Left wrist XR | AP projection | 2.6-year-old boy.
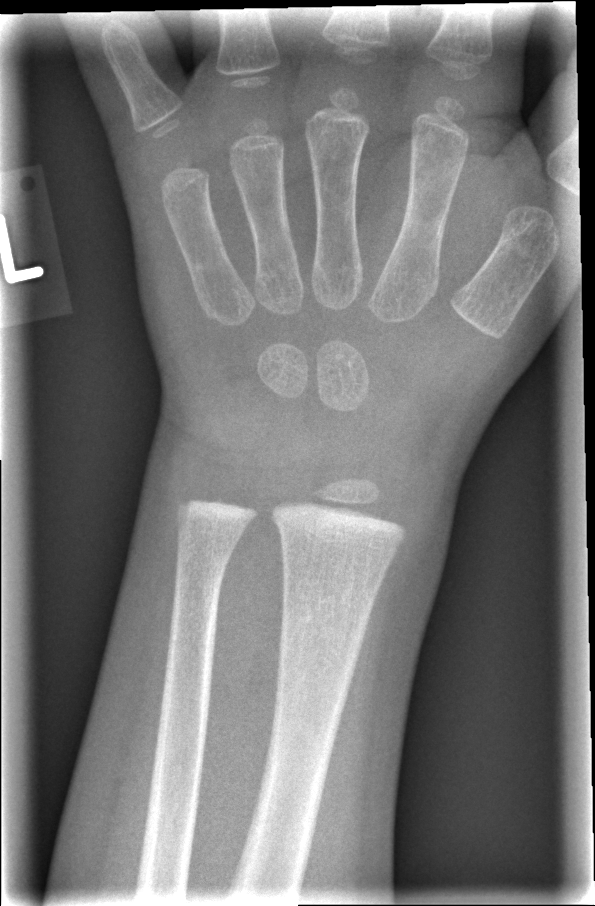

fracture: none labeled